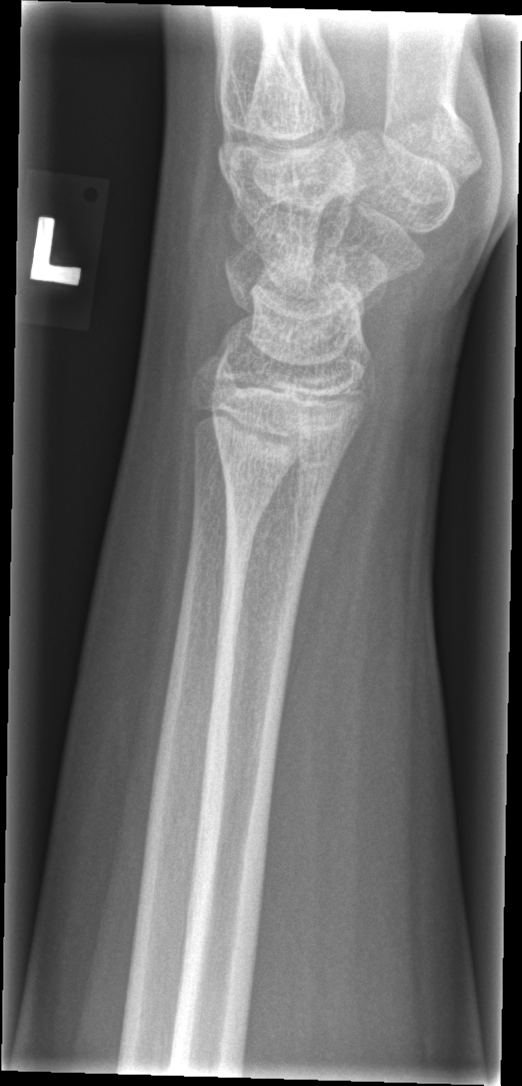
Lat · Lt wrist radiograph · male, 15.1 yo
No fracture labeled.